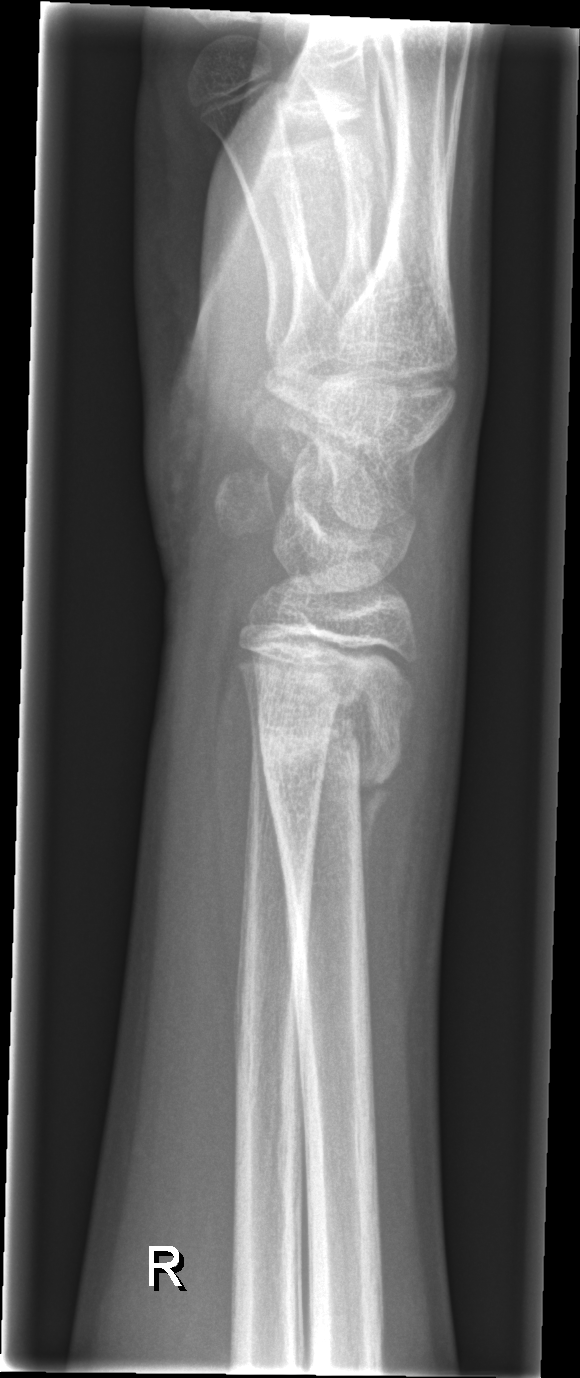
Lat · right wrist radiograph · 14.7-year-old boy —
FINDINGS: Decreased bone density (osteopenia). Fracture — (left=253, top=676, right=411, bottom=792). Periosteal reaction identified at (left=357, top=780, right=394, bottom=954). AO/OTA classification: 23r-M/3.1; 23u-E/7.